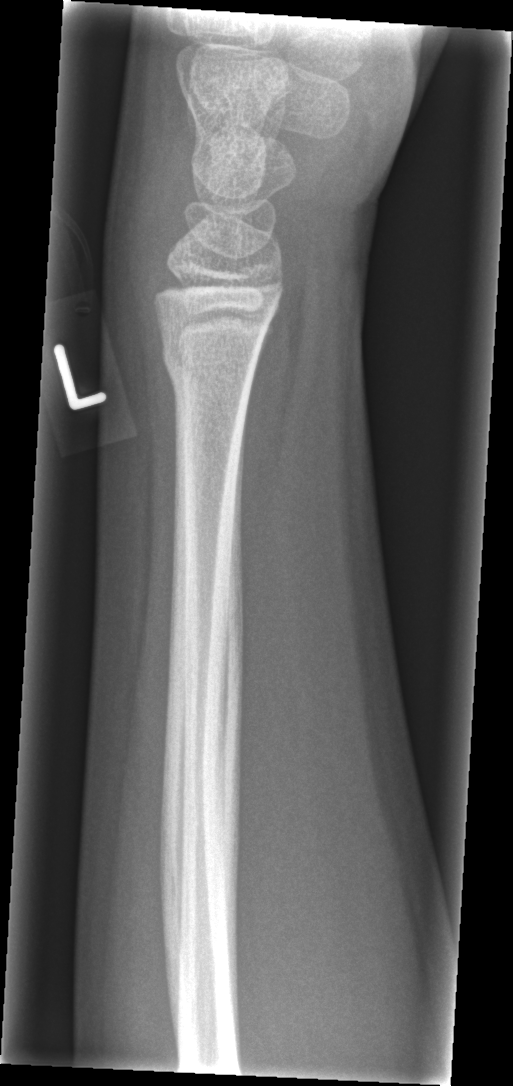 Left wrist X-ray, lateral, pediatric patient (boy, age 10.6), 513 x 1086 px.
{
  "fracture": "1 @ bbox(156, 326, 266, 390)",
  "ao": "23r-M/2.1",
  "softtissue": "1 @ bbox(108, 67, 199, 344)"
}